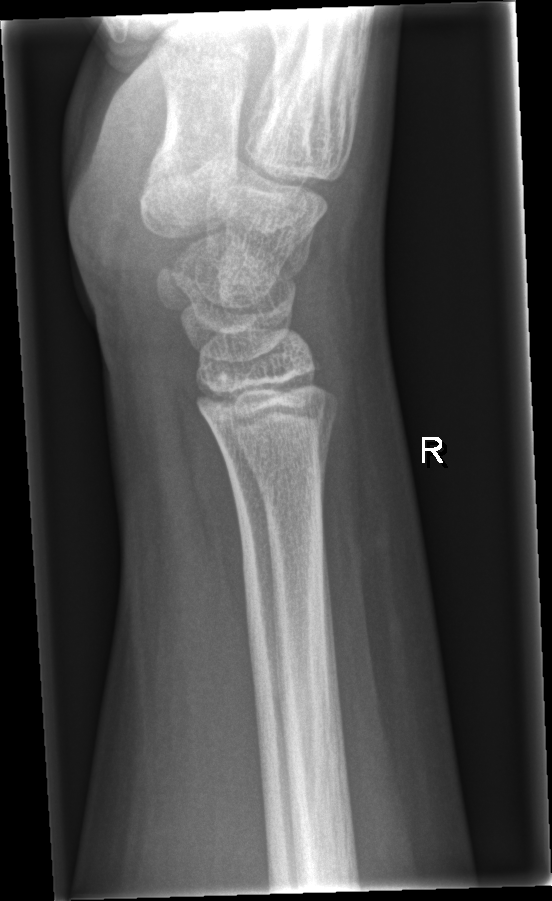
R pediatric wrist radiograph, lat, 10.5-year-old boy, Siemens:
No fracture bounding box.